Lateral; left wrist radiograph; 3.3y F; initial study.
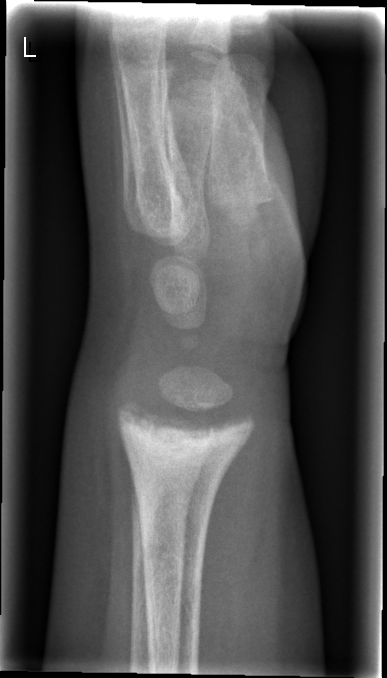

• Boxes as x1,y1,x2,y2 (top-left / bottom-right, pixel units).
• Fx: none.
• Bone anomaly: bbox(106, 385, 258, 481).